Lt wrist X-ray · PA · cast present · image width 78.9 mm 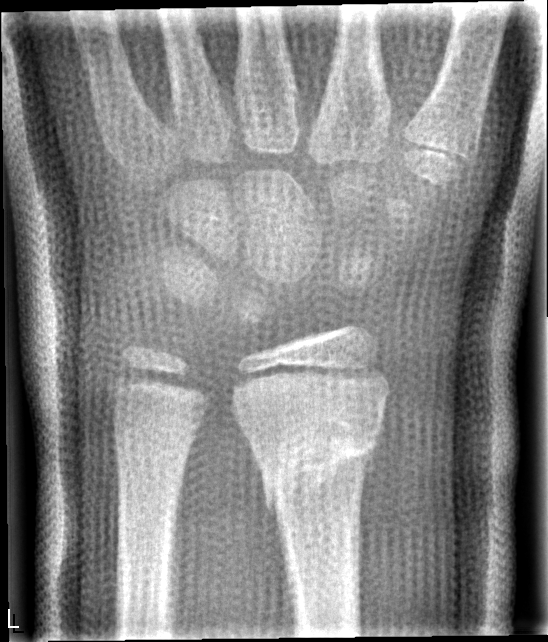
Pixel coordinates, top-left origin, xyxy. Fx identified at (259, 431, 381, 514).